Lateral · right wrist plain film · age 12.3 y, male · in cast · image 112.5 mm wide.
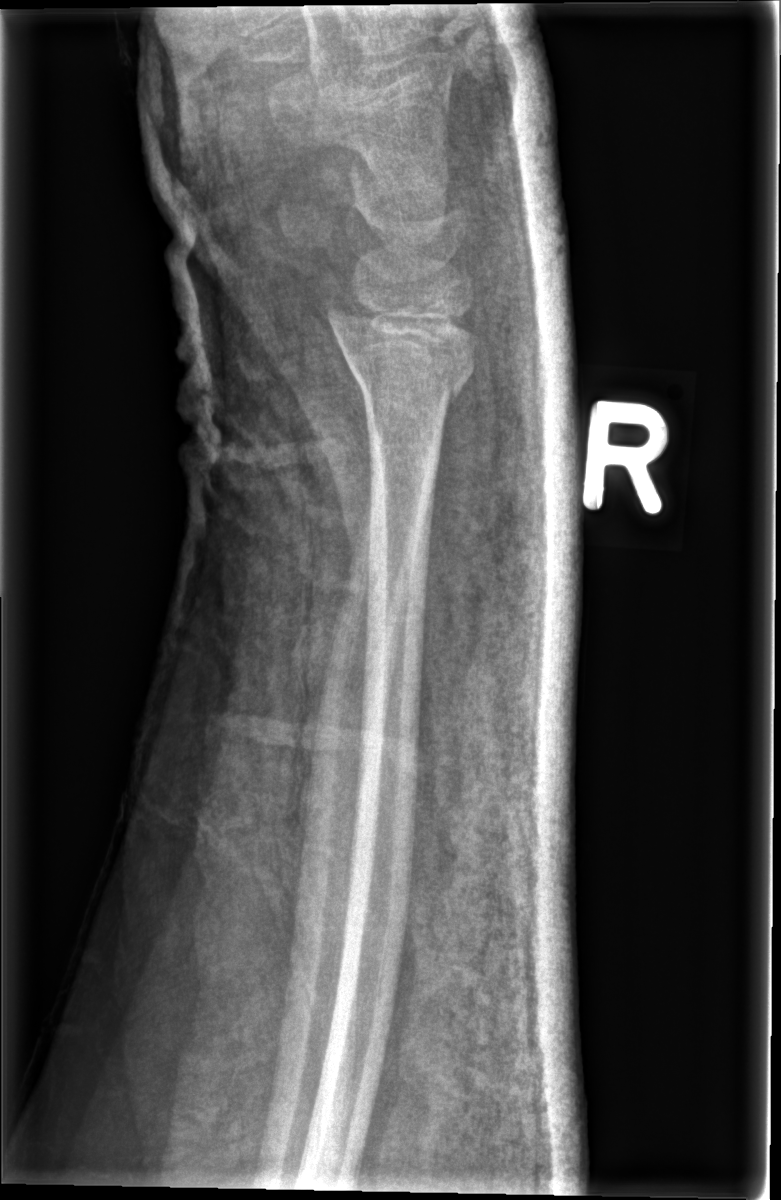 Fracture = 1 @ (left=322, top=294, right=481, bottom=405)